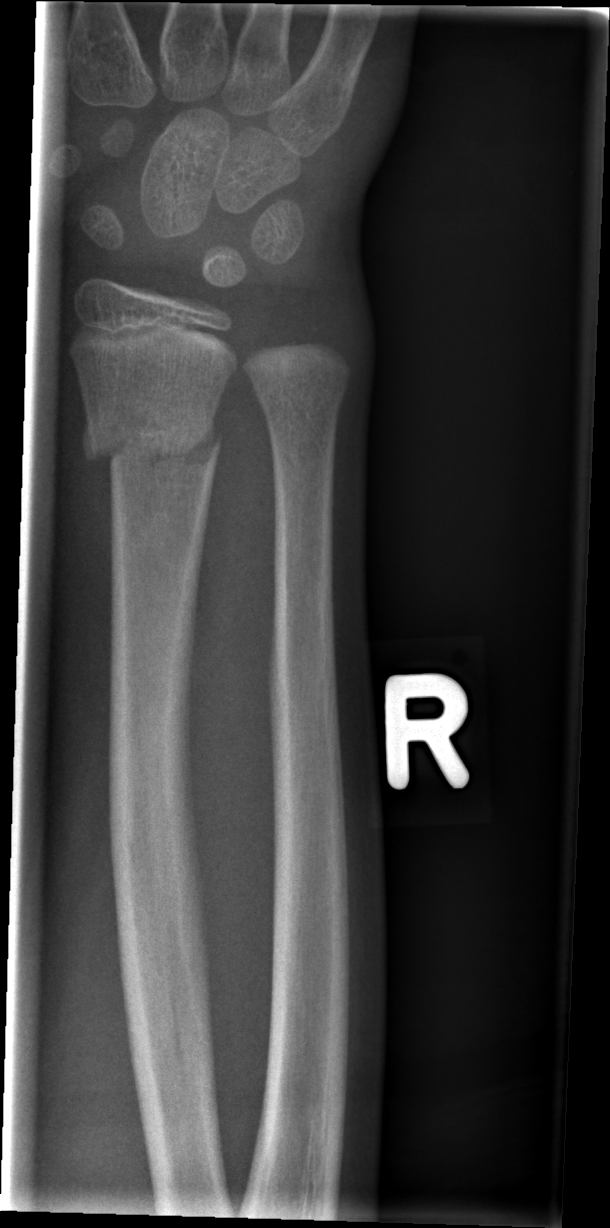

Frontal projection · Rt wrist X-ray · 7.2-year-old male · 610 by 1228 pixels —
  fracture: 2 @ (left=79, top=403, right=228, bottom=474) (left=251, top=367, right=352, bottom=425)